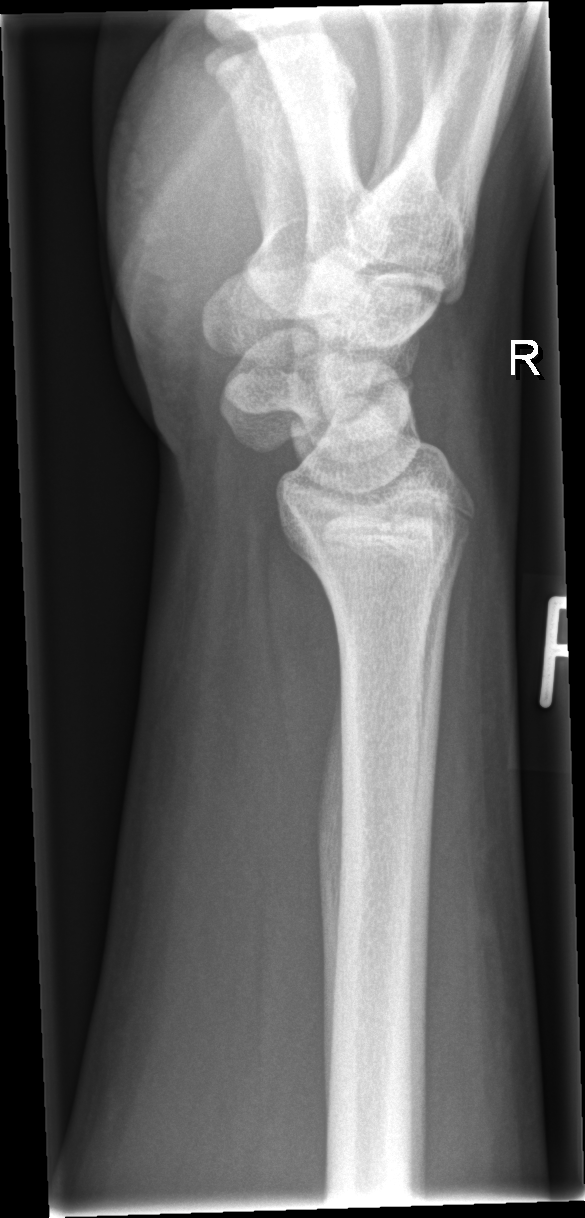
Lateral; right pediatric wrist radiograph; 585 x 1218 px
FINDINGS: No fracture bounding box.